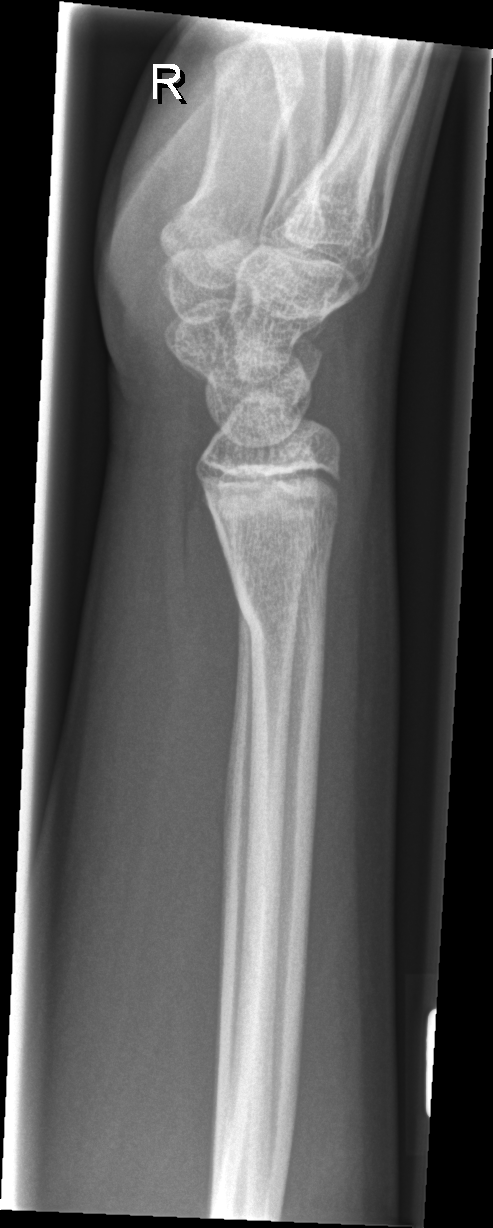
Lateral, R wrist radiograph, female, 12.1 yo, initial study, 493x1228
Boxes as x1,y1,x2,y2 (top-left / bottom-right, pixel units). One bone fracture at <231,578>-<330,661>. AO code 23r-M/2.1.